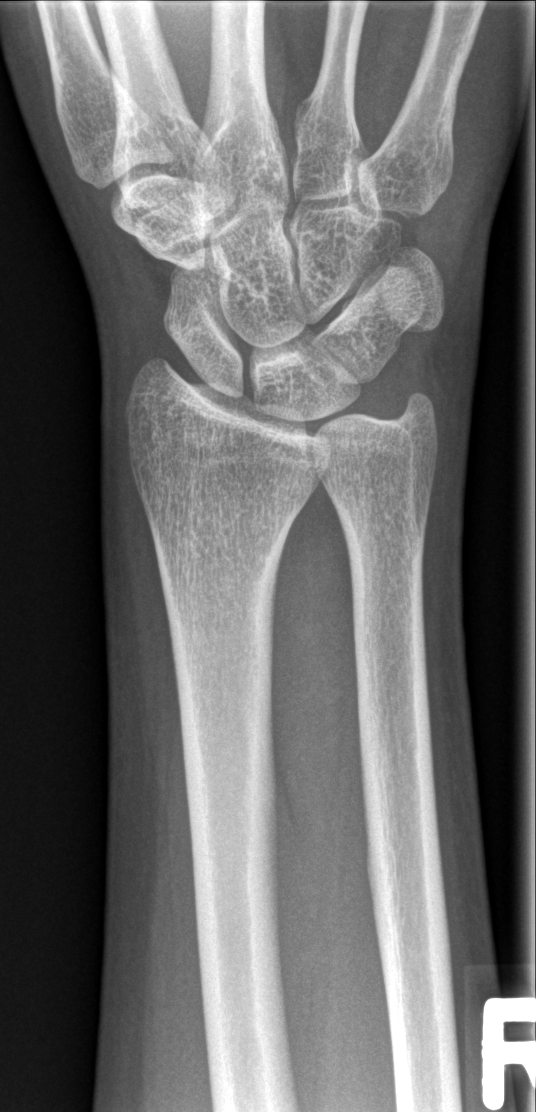 PA/AP projection · R plain radiograph of the wrist
Bone fracture = none labeled